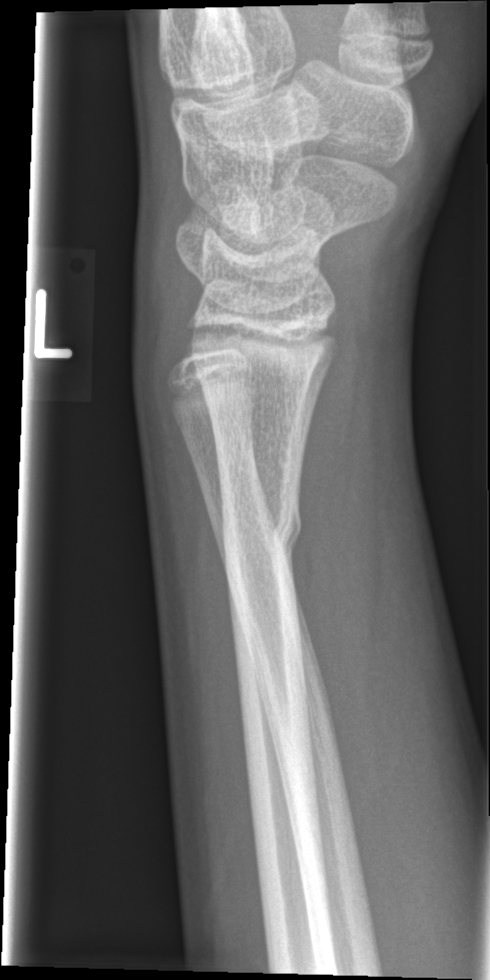 Left wrist plain radiograph of the wrist · lateral · image width 70.6 mm —
Q: Locate any fractures.
A: Fx — 218 498 305 570
Q: What is the AO/OTA classification?
A: AO/OTA classification: 23r-M/2.1